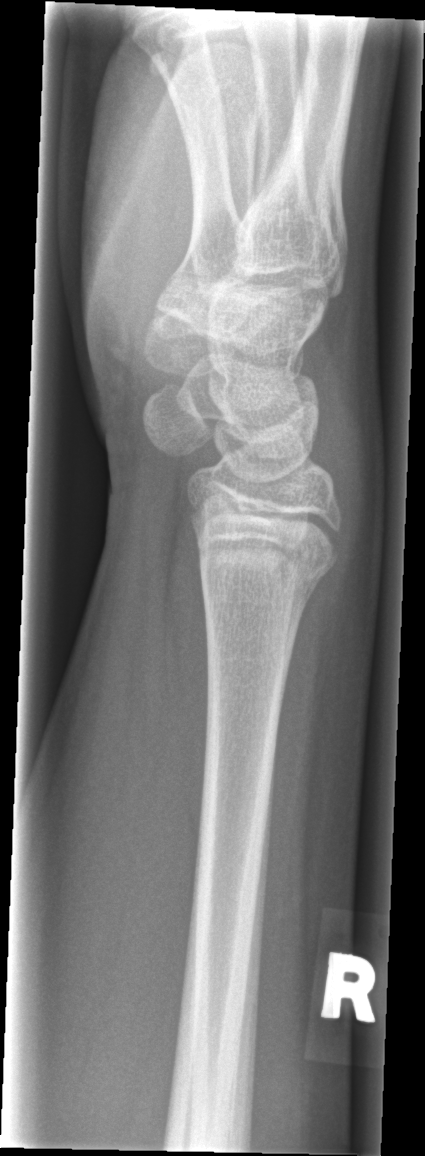

Right wrist XR · lateral projection · 13.3y F · initial study · 425 x 1156 px —
• AO code 23r-M/2.1.
• Fracture — [x1=191, y1=539, x2=341, y2=621].